Lateral view · left wrist plain film · 6-year-old female · acquired on Siemens.

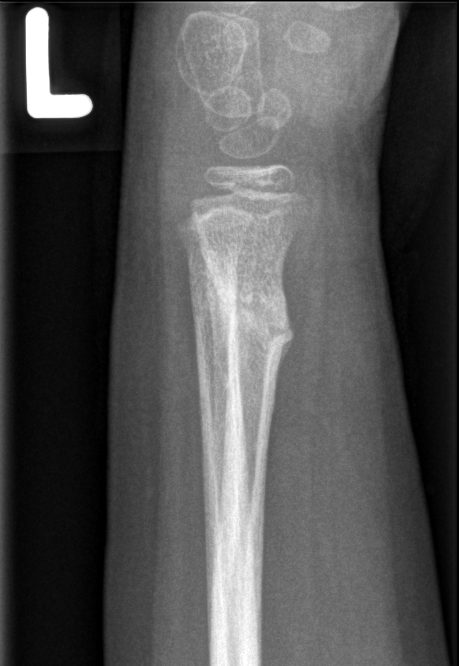 Pixel coordinates, top-left origin, xyxy. One bone fracture at 199 273 296 365. AO code 23r-M/3.1; 23u-M/2.1. Osteopenic.